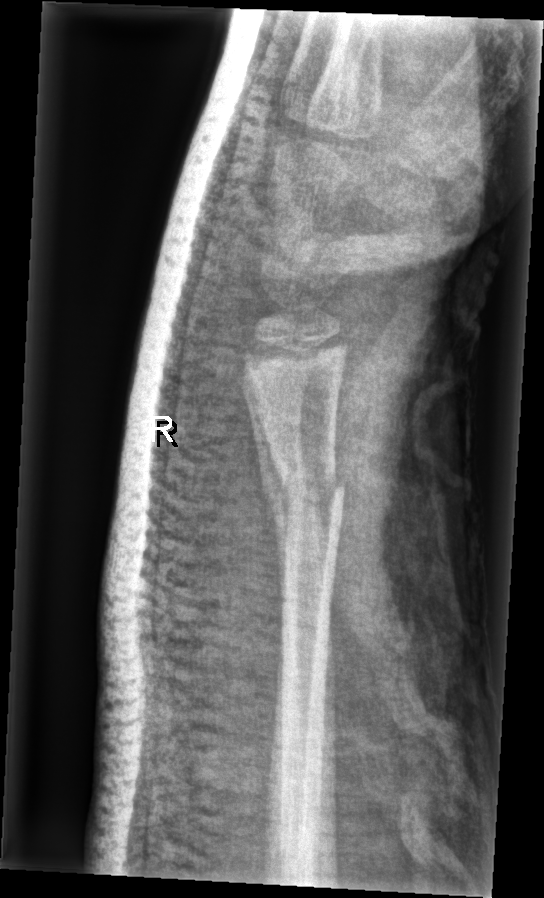
Lateral view; right pediatric wrist radiograph; follow-up; cast in situ
* Fracture classified AO/OTA 23-M/3.1.
* Bone fracture: [x1=264, y1=467, x2=321, y2=532]; [x1=281, y1=466, x2=351, y2=517].